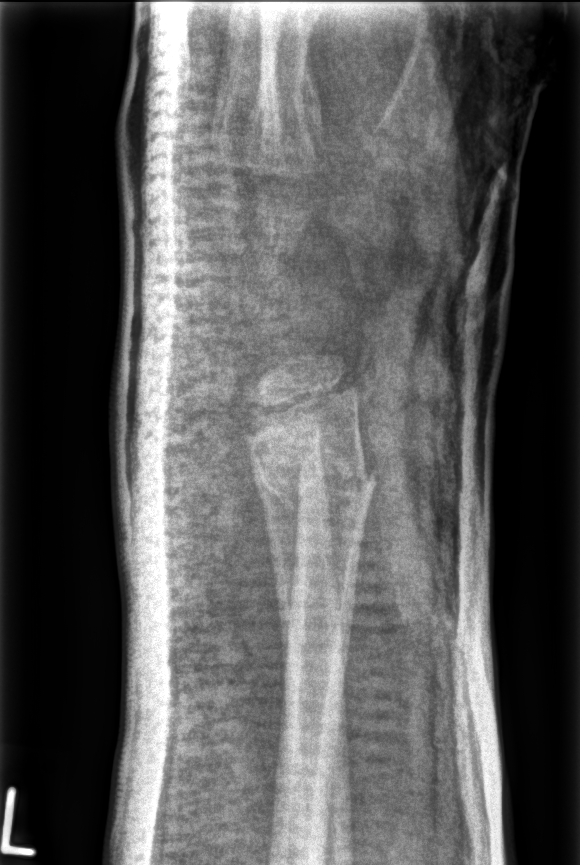
Left wrist plain film | lat projection | 9.4y M | cast in situ | image size 580x865.
(coordinates are [x1, y1, x2, y2] in image pixels)
Bone fracture = 256 454 381 510